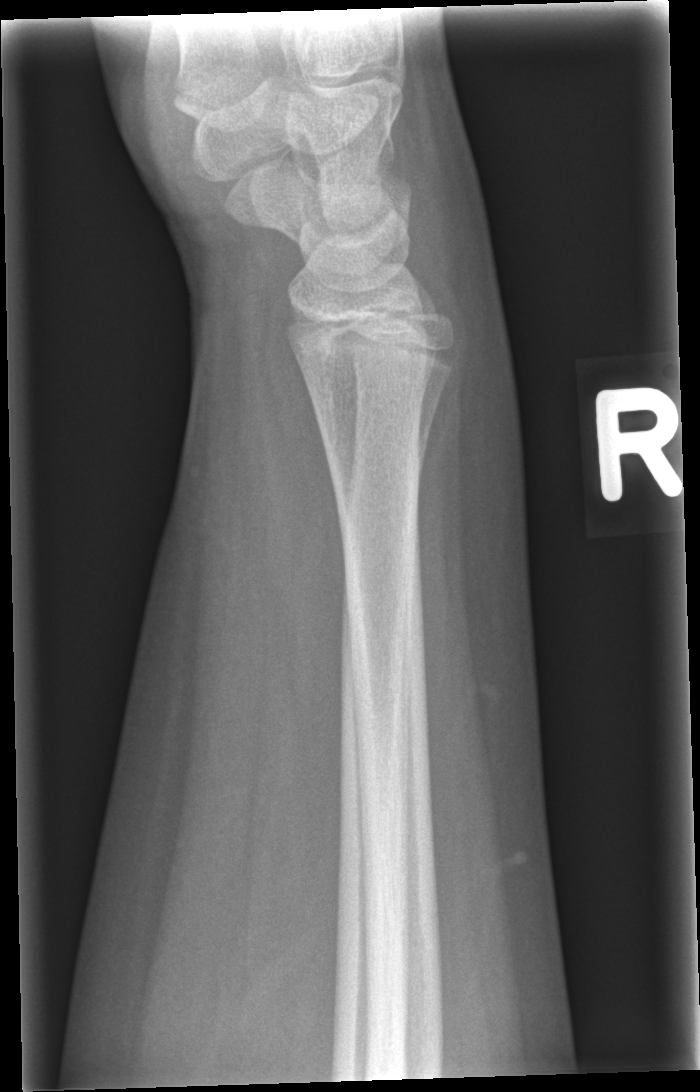
Rt wrist radiograph | lat projection | 11.1-year-old female:
Fx = none labeled